AP view · left pediatric wrist radiograph · subsequent exam · 553 x 1126 px —
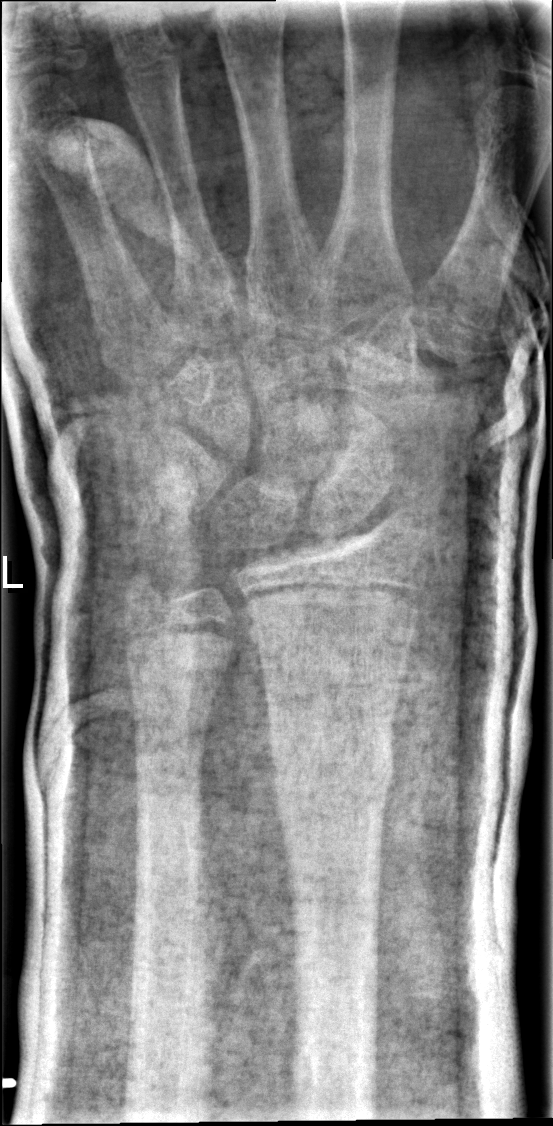
Q: Fracture present?
A: Fx identified at [267, 726, 399, 820]
Q: What is the AO/OTA classification?
A: Fracture classified AO/OTA 23r-M/2.1; 23u-E/1